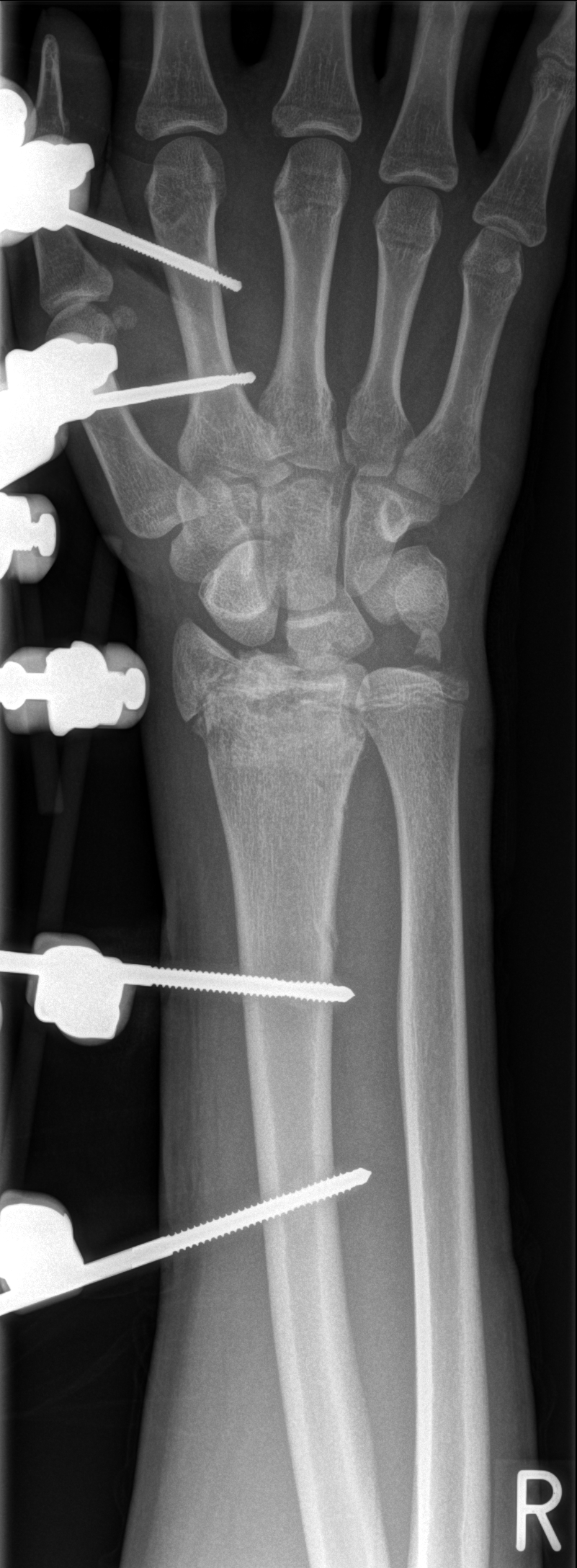

Right wrist XR; PA/AP projection; boy, 15.4 yo; follow-up study:
Findings: (coordinates are [x1, y1, x2, y2] in image pixels) Fx — bbox(171, 643, 377, 778), bbox(406, 624, 471, 690). Fracture classified AO/OTA 23r-E/4.2; 23u-E/7. Metallic hardware identified at bbox(0, 339, 254, 583); bbox(1, 1167, 366, 1312); bbox(0, 92, 241, 282); bbox(1, 934, 360, 1037); bbox(0, 642, 152, 734).